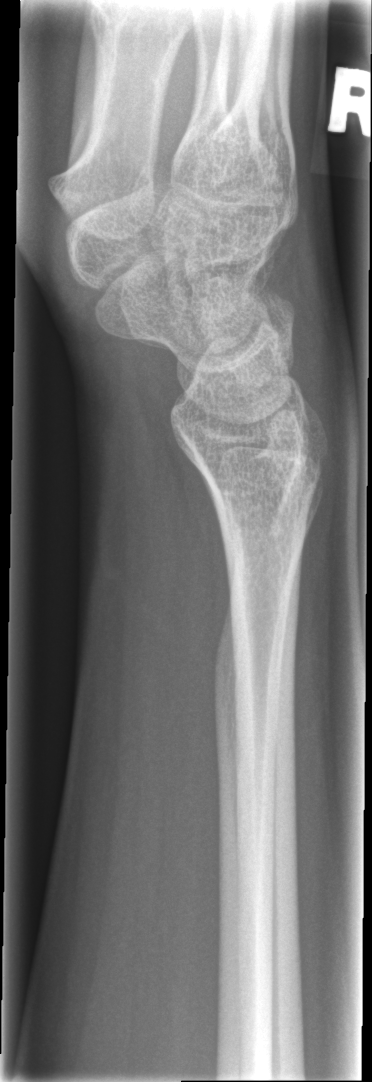
Pediatric wrist radiograph, lat projection, initial study, detector: Siemens, image size 372x1082 —
FINDINGS — No fracture annotation.